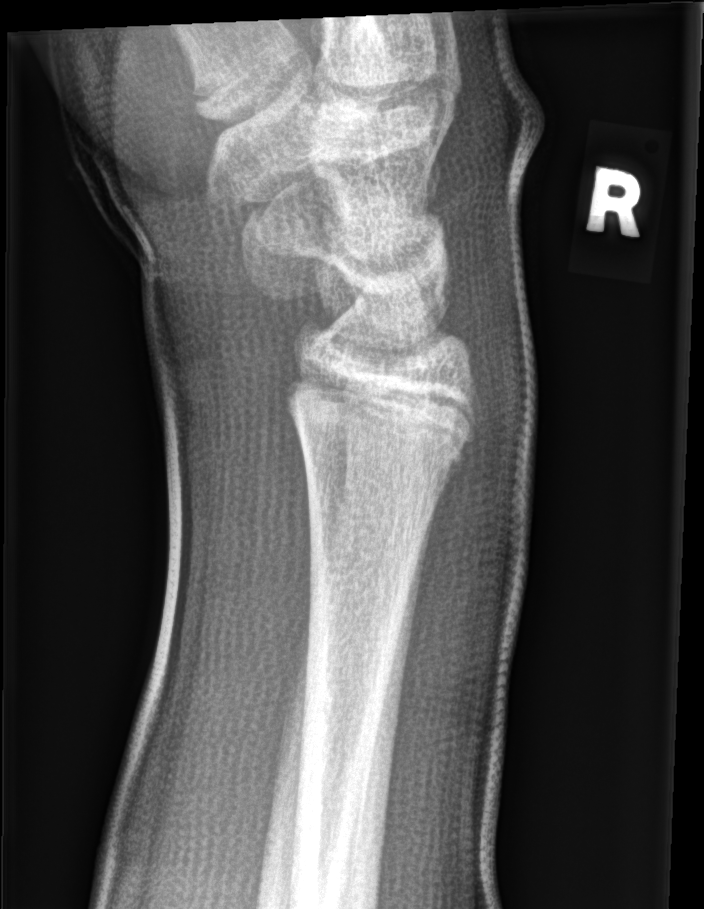
Rt wrist plain film; lat projection; 15.5y M; cast present; Siemens —
bone fracture = 281,357,478,481